L pediatric wrist radiograph | lateral projection | age 13.2 y, male | follow-up | image width 68.1 mm | 473 x 1006 px —
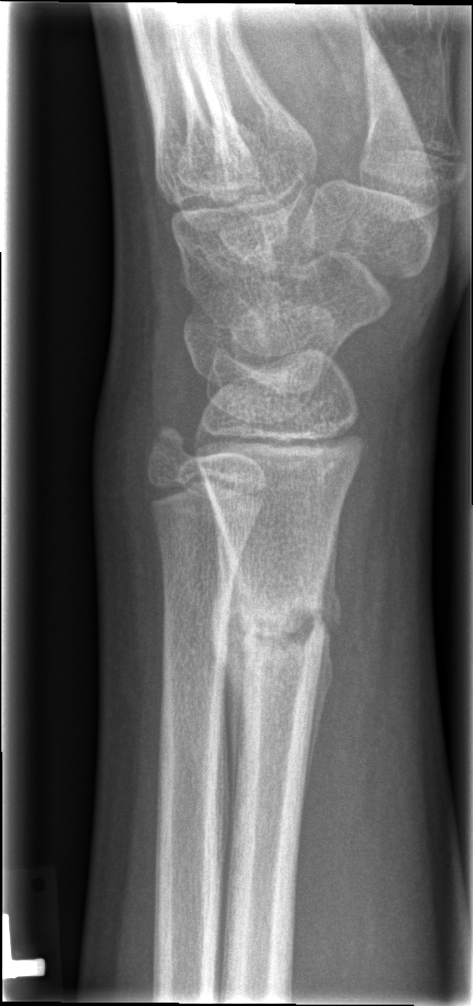 - Coordinates are [x1, y1, x2, y2] in image pixels.
- Osteopenia.
- Two Fx at [x1=228, y1=581, x2=331, y2=674]; [x1=146, y1=421, x2=196, y2=473].
- Fracture classified AO/OTA 23r-M/3.1; 23u-E/7.
- Periosteal new bone identified at [x1=303, y1=512, x2=343, y2=810] [x1=210, y1=504, x2=244, y2=821].